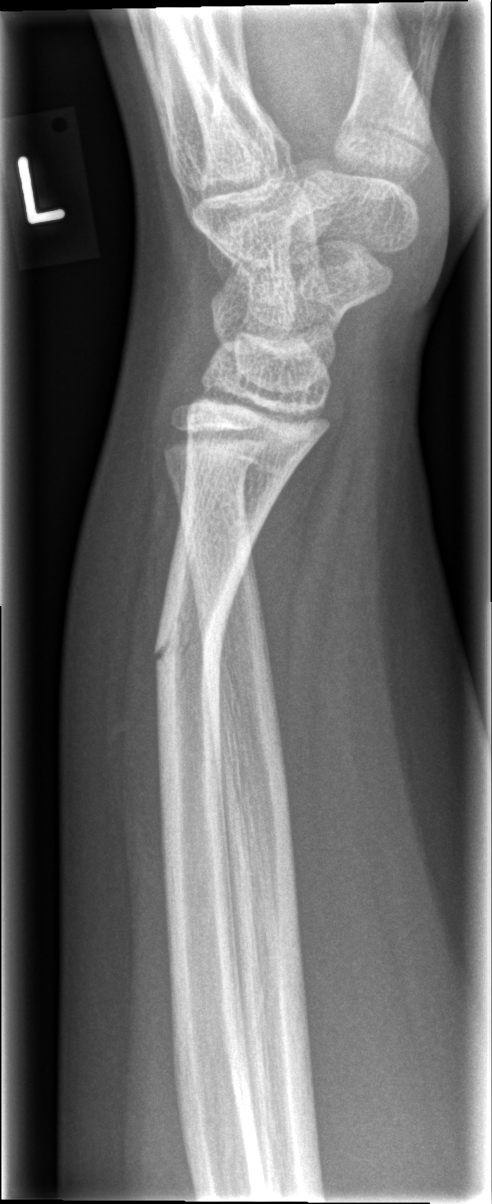
Lt wrist X-ray, lateral projection, 11.8-year-old boy, presentation radiograph, Siemens —
(coordinates are [x1, y1, x2, y2] in image pixels)
Fracture = 1 @ [x1=151, y1=617, x2=230, y2=670]